Right wrist plain film · lat · 14.1-year-old female: 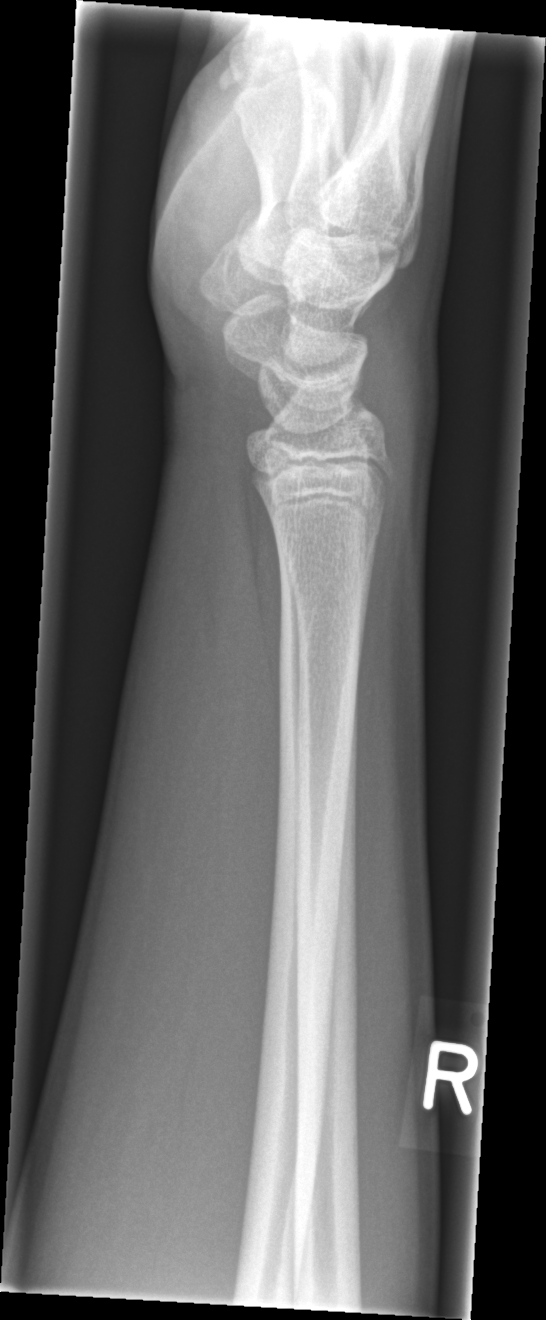

No fracture bounding box.